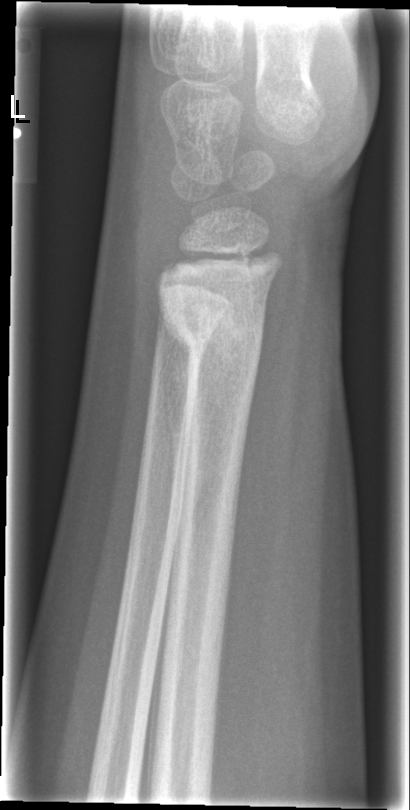
Left wrist plain radiograph of the wrist; lateral; age 6.4 y, female; follow-up study; Siemens.
Fracture = 1 @ (left=155, top=279, right=266, bottom=365)
AO/OTA = 23-M/2.1
Osteopenia = present